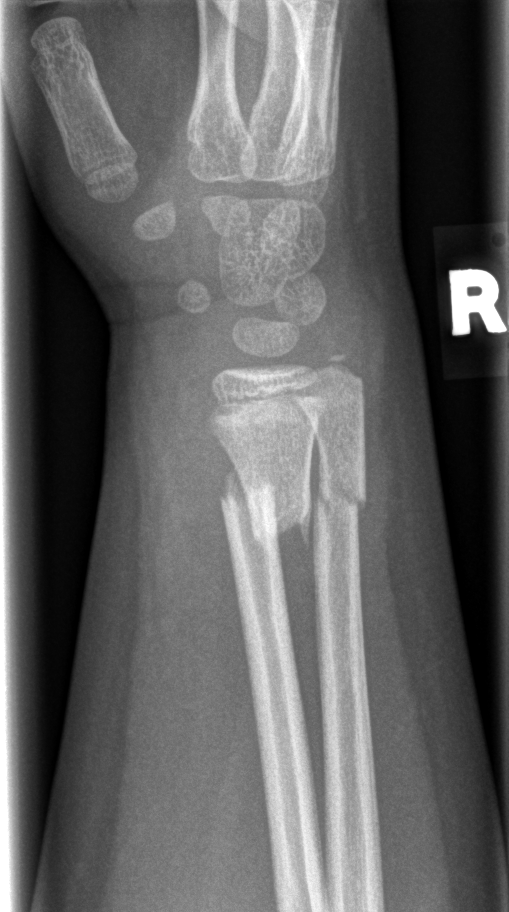

PA; Rt wrist plain film; initial study:
Boxes as x1,y1,x2,y2 (top-left / bottom-right, pixel units). AO code 23-M/3.1. Two Fx at (217, 468, 313, 552); (313, 460, 369, 518).